PA/AP, Lt wrist radiograph, subsequent exam, Siemens
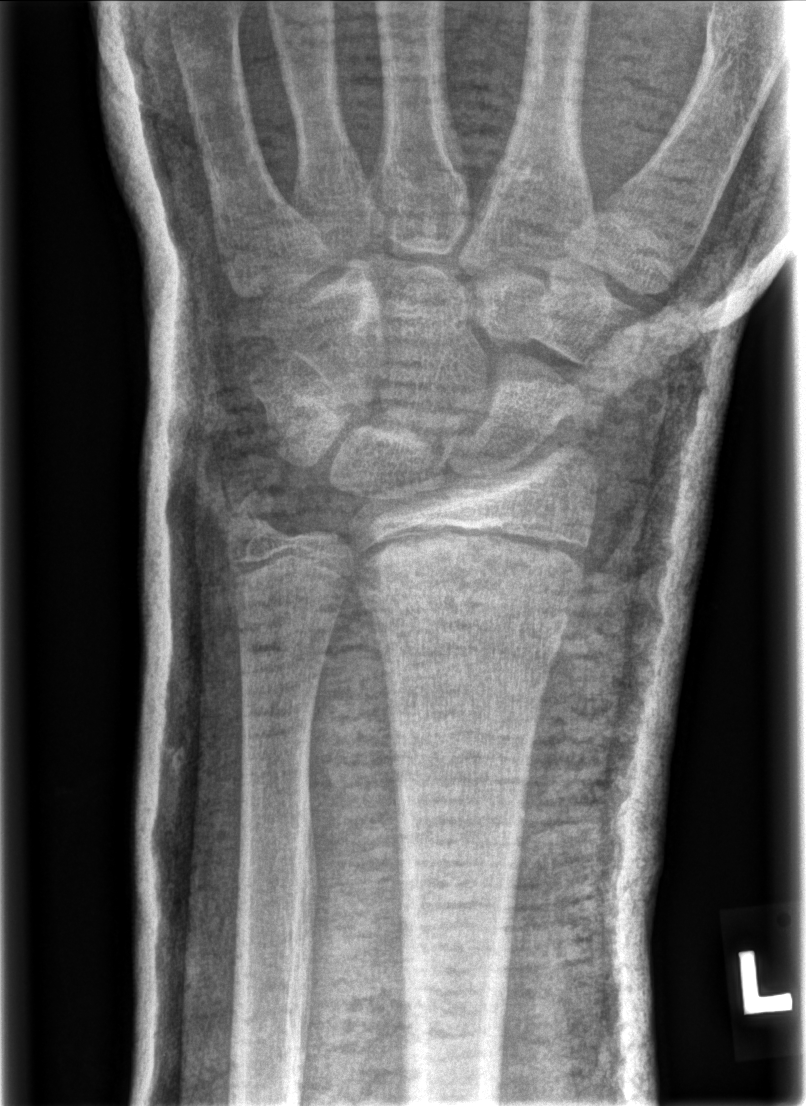 FINDINGS — Fracture: [x1=221, y1=478, x2=290, y2=545].